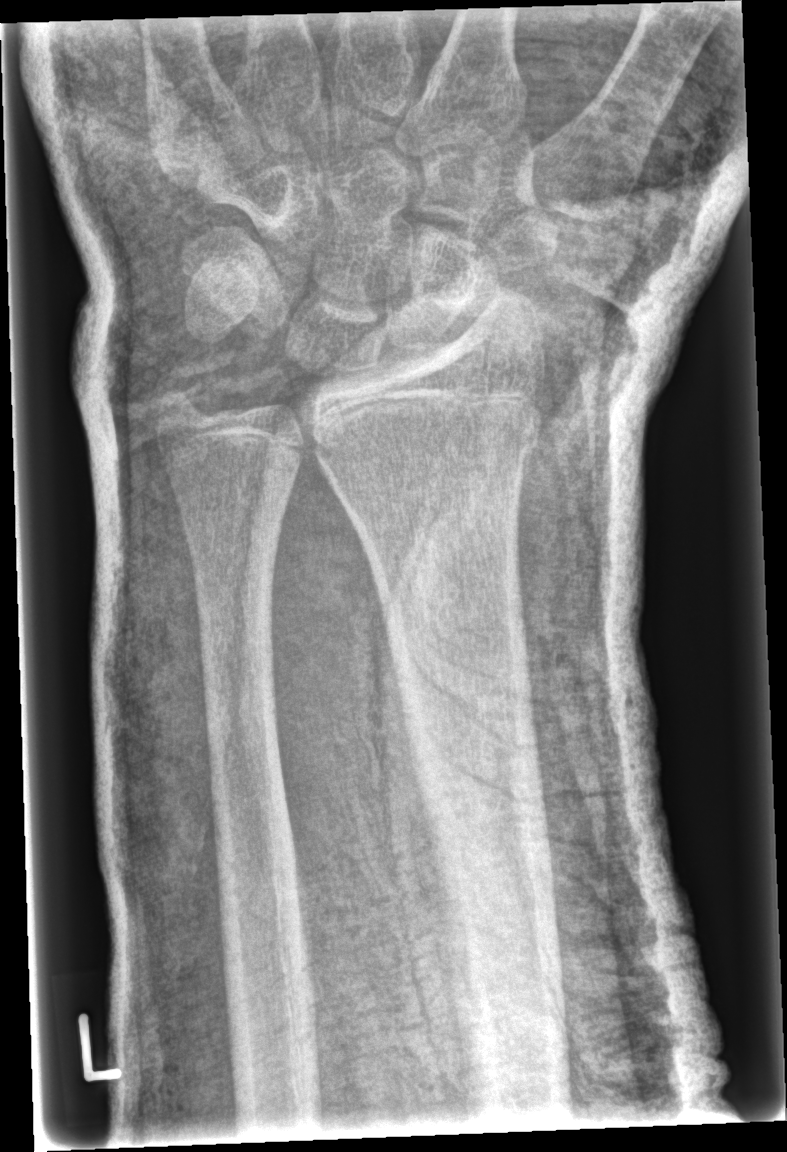

Left wrist radiograph, PA/AP projection, age 16.7 y, boy, in cast
# coordinates are [x1, y1, x2, y2] in image pixels
ao: 23r-M/3.1; 23u-E/7
fracture: [x1=306, y1=399, x2=552, y2=477]